AP projection; Rt wrist X-ray; follow-up study; cast present — 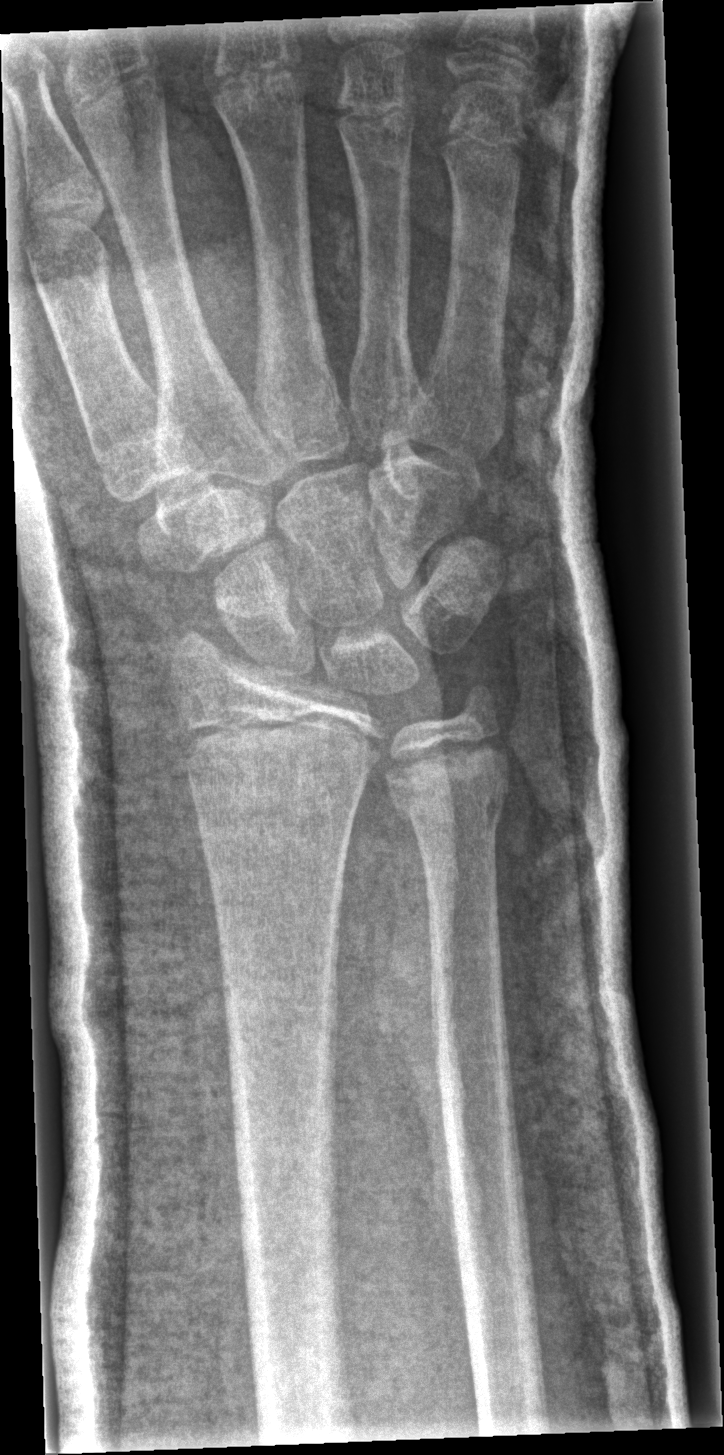

{"fracture": "bbox(392, 776, 511, 845)", "ao": "23u-M/2.1"}